L pediatric wrist radiograph | PA view | image 83.7 mm wide.
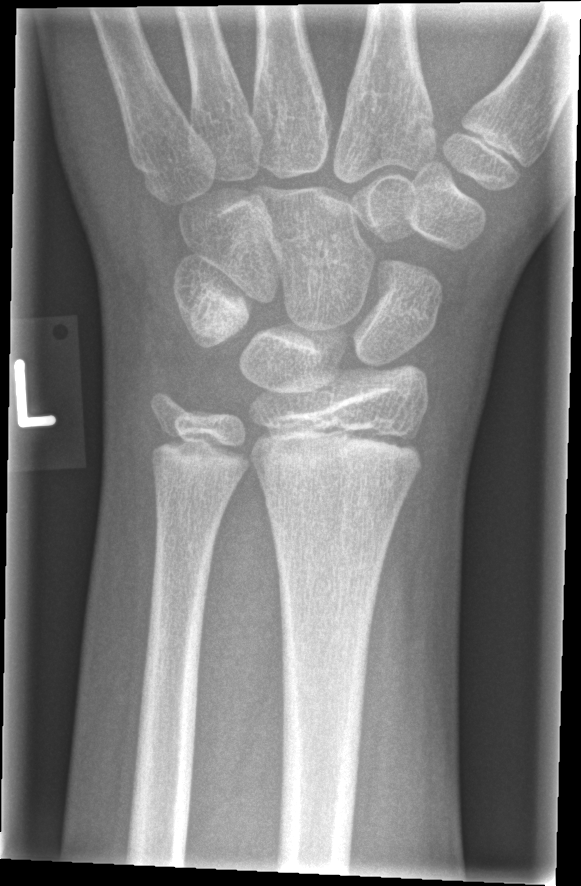 {
  "fracture": "none labeled"
}